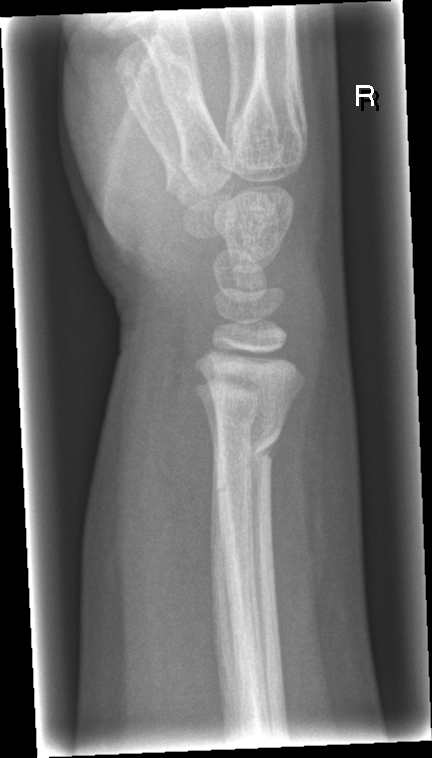 Lat view | Rt wrist radiograph | age 5.3 y, female:
Coordinates are [x1, y1, x2, y2] in image pixels. Bone fracture: 208,419,289,470.